Right wrist radiograph · lateral · girl, 11.6 yo · image size 532x914. 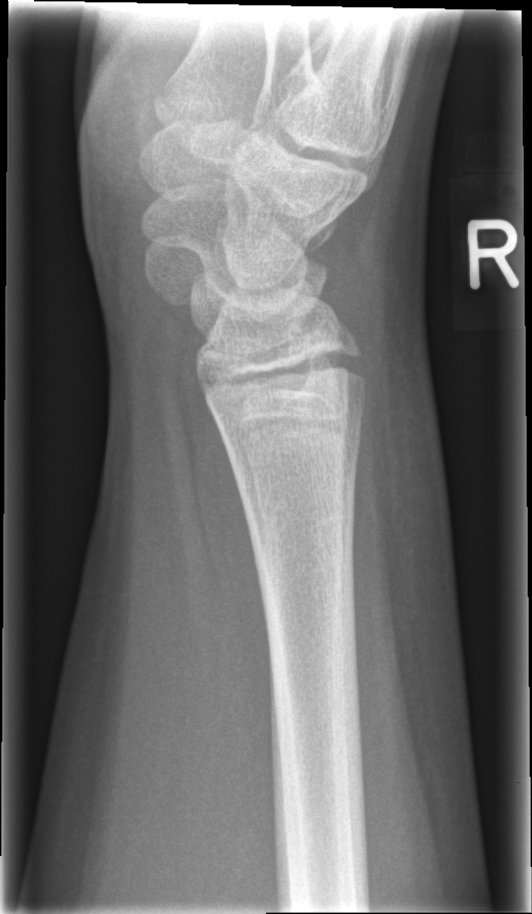 No fracture annotation.